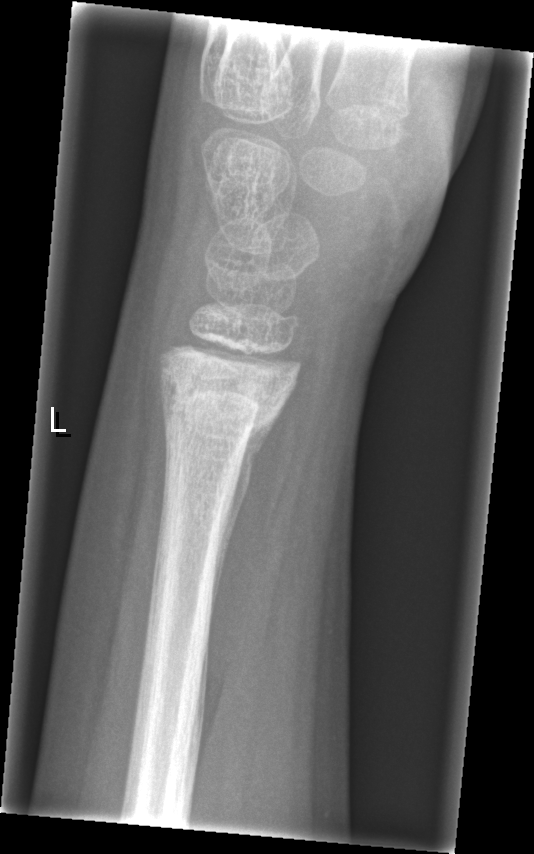 Lateral; left wrist plain film:
* One fracture at [155, 342, 304, 458].
* Reduced bone mineral density.
* Periosteal thickening: [209, 400, 287, 638].
* AO/OTA classification: 23r-M/3.1.